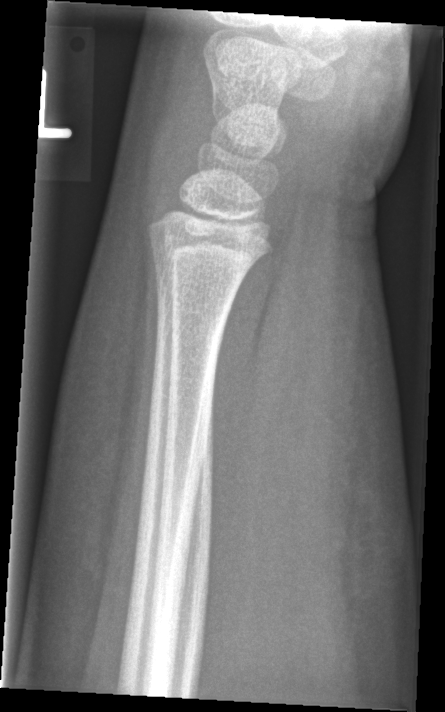
Lat view, left wrist XR, 7.4-year-old girl —
Fx: none.